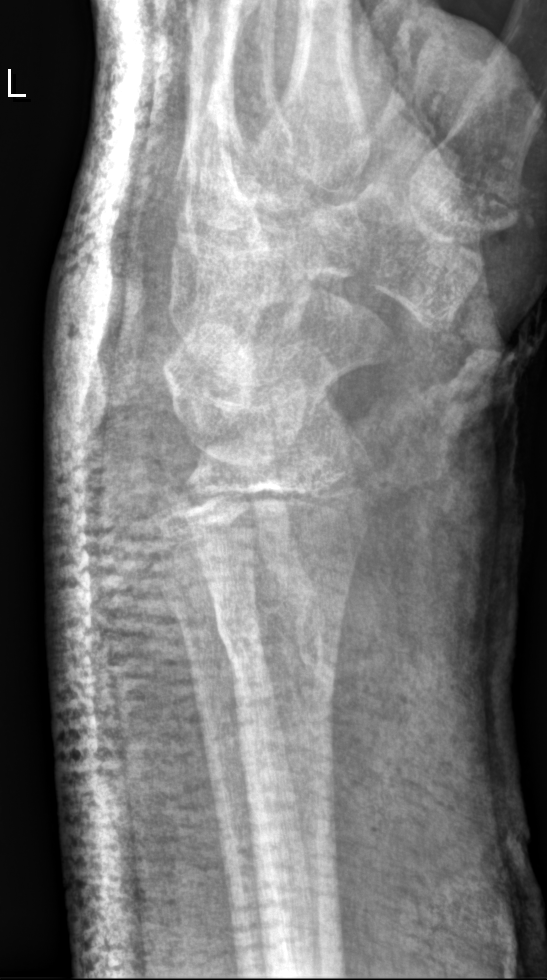
Left wrist radiograph; lateral; follow-up study; cast present; 547 x 980 px
Fracture: (left=211, top=588, right=340, bottom=686), (left=158, top=565, right=262, bottom=638). AO code 23-M/3.1; 23u-E/7.